Lt wrist XR | lateral projection | image 51.7 mm wide

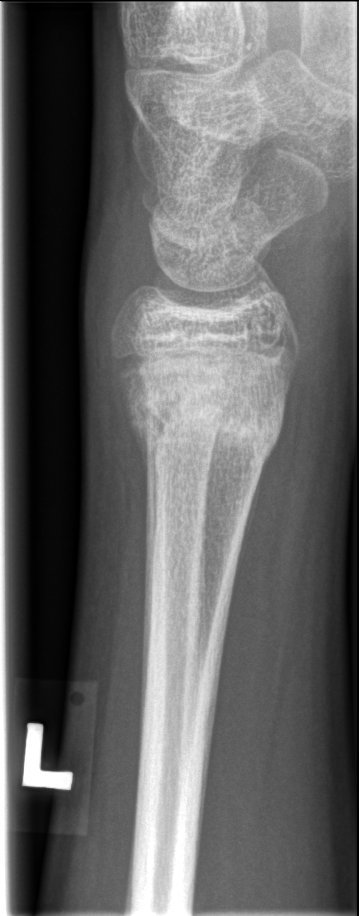

(bounding boxes in image-pixel xyxy)
Q: Is there osteopenia?
A: Osteopenia
Q: Is there a fracture?
A: Bone fracture — <119,360>-<287,466>
Q: Is there periosteal reaction?
A: Periosteal reaction: <233,450>-<270,595>
Q: AO code?
A: AO/OTA classification: 23r-M/3.1; 23u-E/7